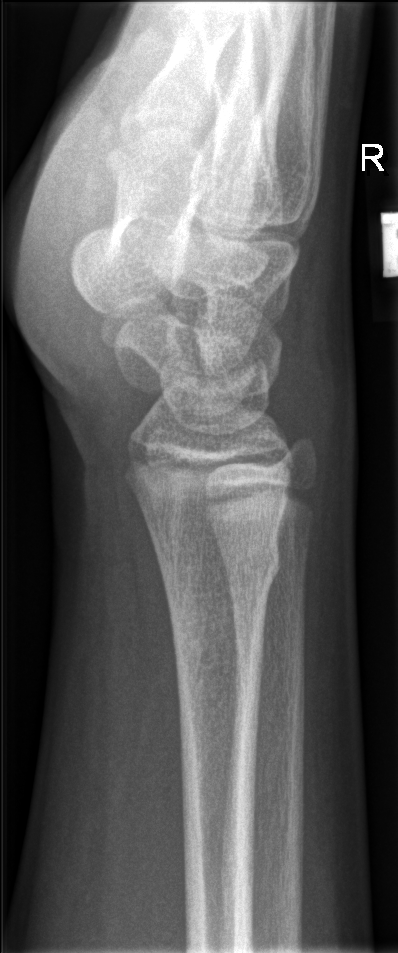 Lat view; right pediatric wrist radiograph; 12.6y M; image size 398x953 —
  ao: 23r-M/2.1
  fracture: [154, 535, 285, 595]